Right wrist X-ray · lateral · age 13.9 y, boy · presentation radiograph:

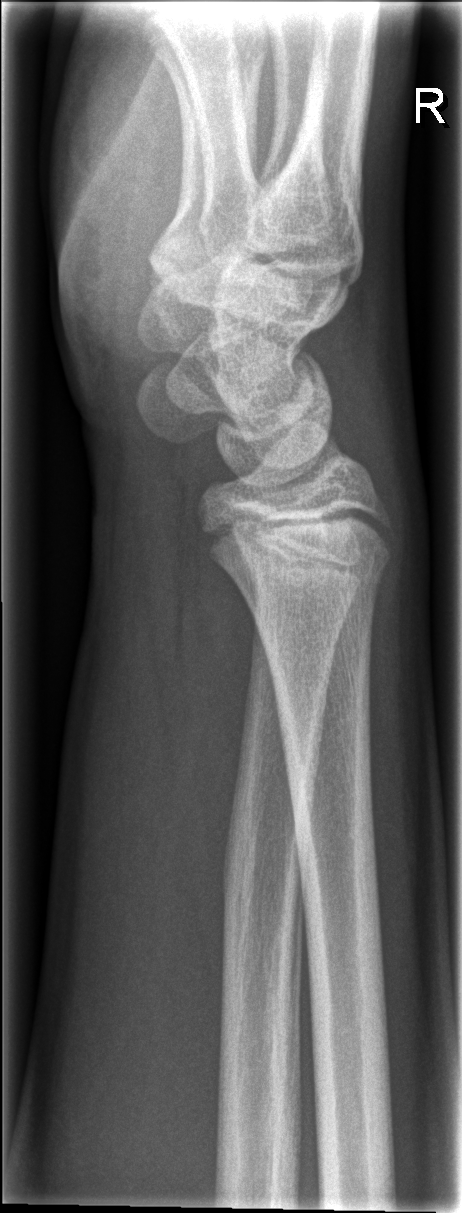
bone fracture = [233, 538, 397, 603]